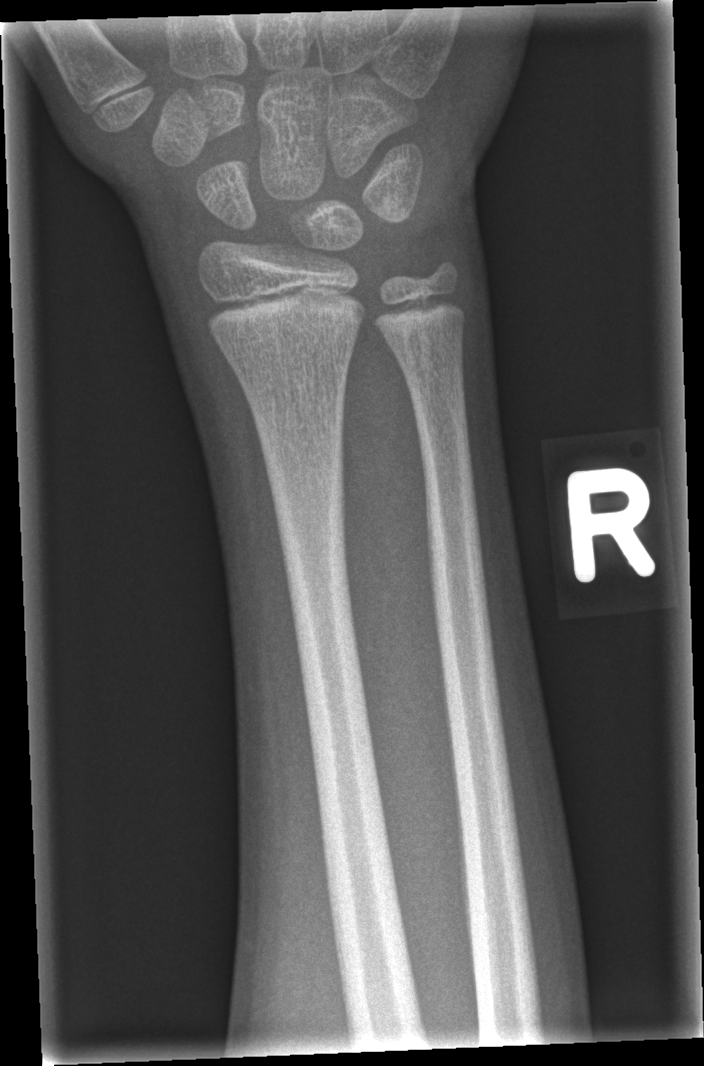
PA projection, right wrist plain film:
Fracture present, but no bounding box because it is not clearly seen in this view.